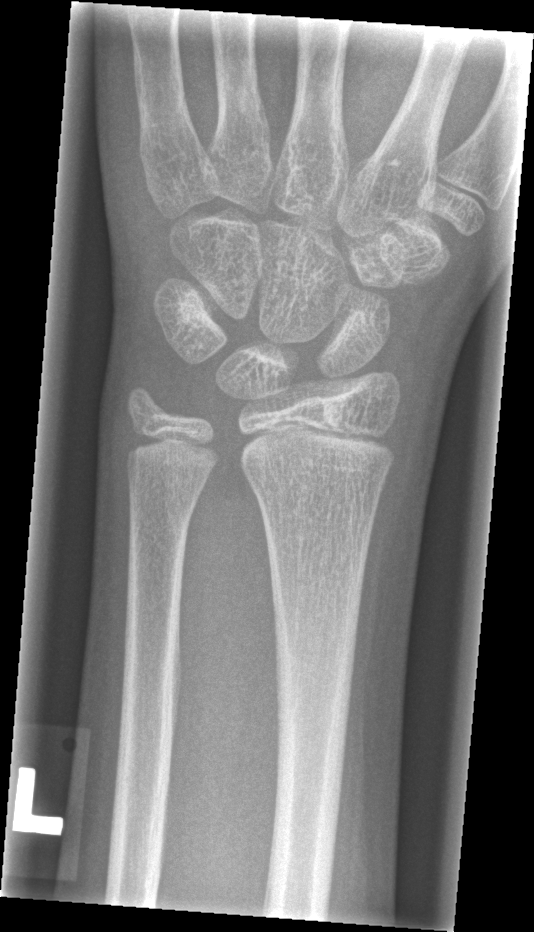
L wrist XR · frontal projection · girl, 10.4 yo · initial study · 534x932.
Findings: Fracture classified AO/OTA 23r-M/2.1. Fracture: present but not clearly seen in this view.